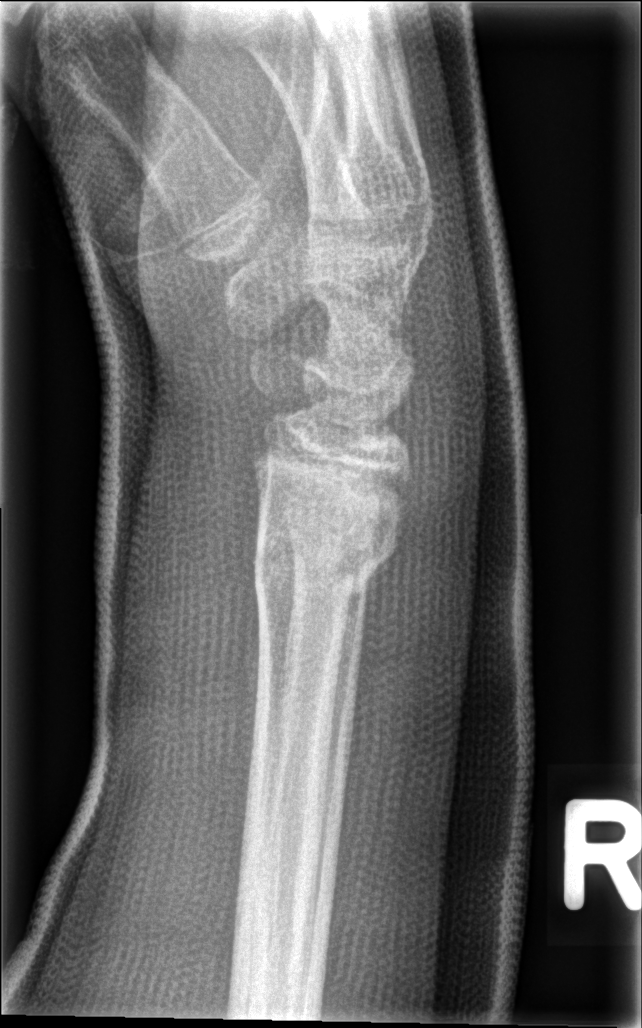

R wrist radiograph · lateral projection · 14y M · in cast · 642x1028 —
(pixel coordinates, top-left origin, xyxy)
bone fracture = [254, 523, 401, 600]
AO classification = 23r-M/3.1; 23u-M/2.1